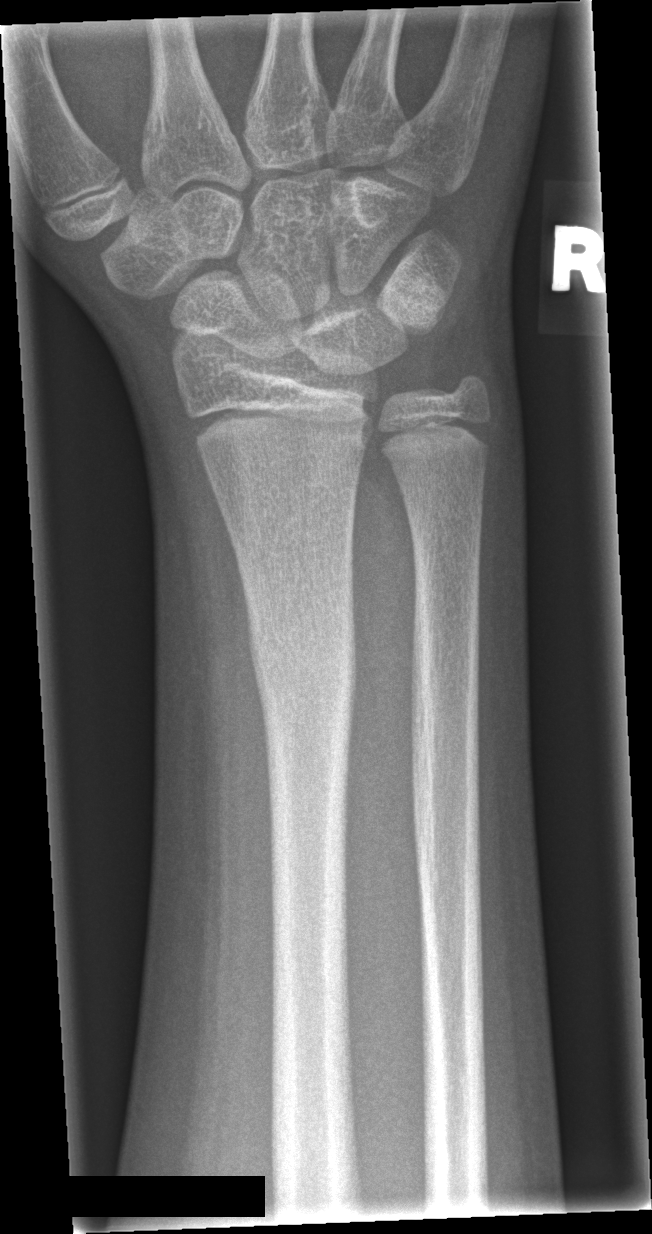 Right wrist radiograph, PA/AP projection —
AO/OTA classification: 22r-D/2.1. Bone fracture identified at [243, 608, 361, 712].